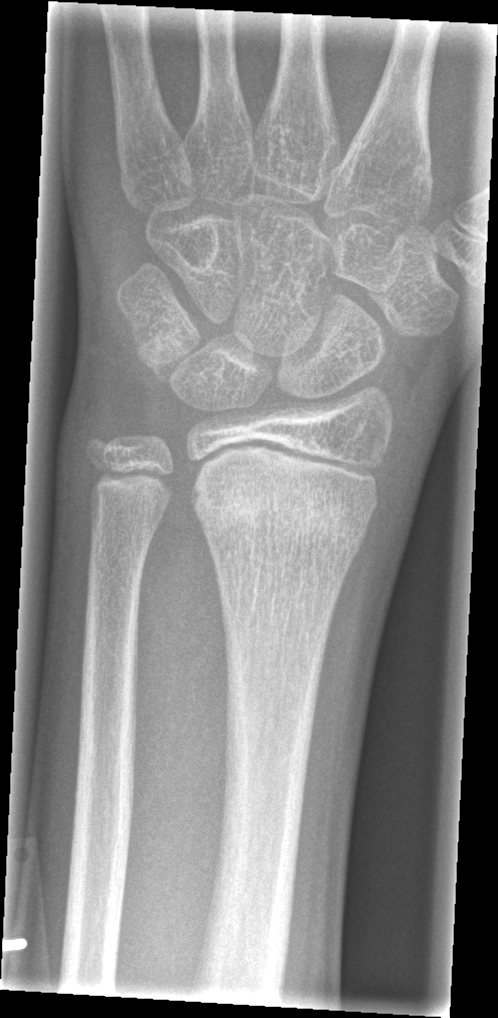
Left pediatric wrist radiograph, PA, acquired on Siemens, image size 498x1018
FINDINGS — (boxes as x1,y1,x2,y2 (top-left / bottom-right, pixel units)) One Fx at bbox(185, 470, 380, 558). Fracture classified AO/OTA 23r-M/2.1.